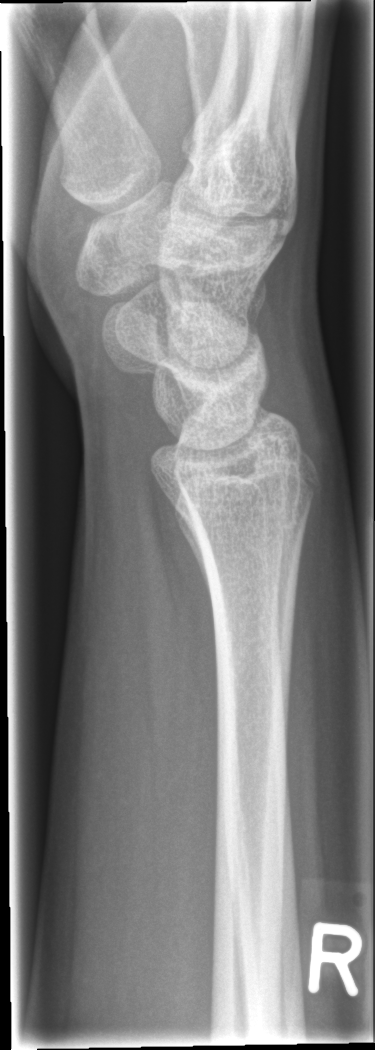
Right wrist XR · lat projection · 375 by 1050 pixels.
FINDINGS: No Fx annotated.